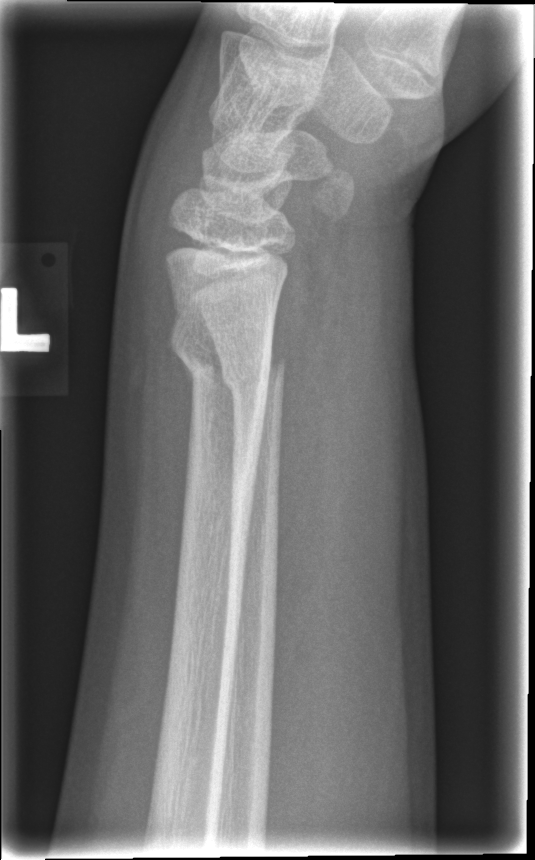 Left pediatric wrist radiograph; lateral projection; presentation radiograph; Siemens
AO/OTA classification: 23-M/3.1.
Fracture: <169,308>-<274,407>; <218,352>-<290,399>.